Lt wrist radiograph; PA/AP view; subsequent exam; in cast:
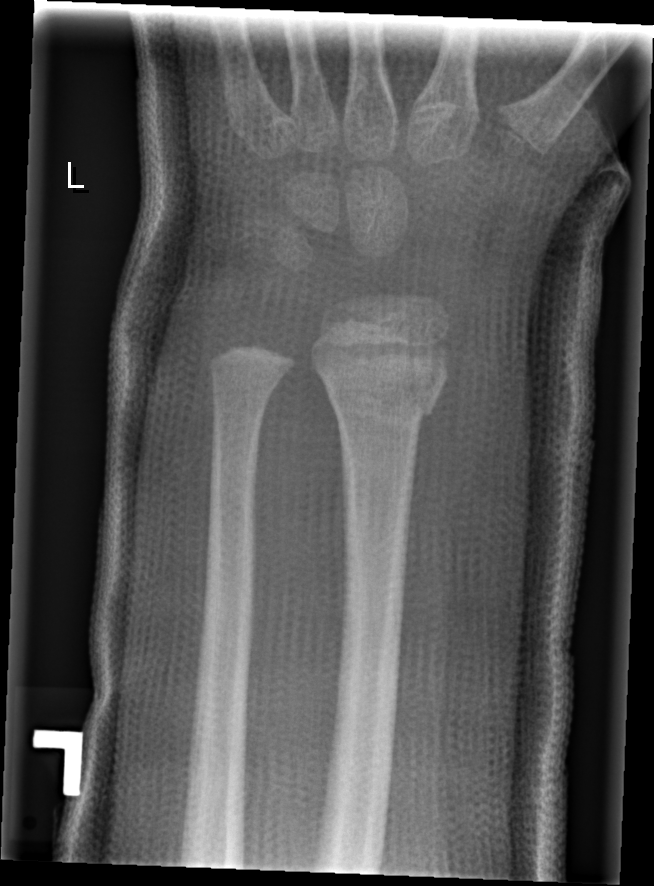
AO/OTA classification: 23r-M/3.1. Fx: 326 377 444 426.